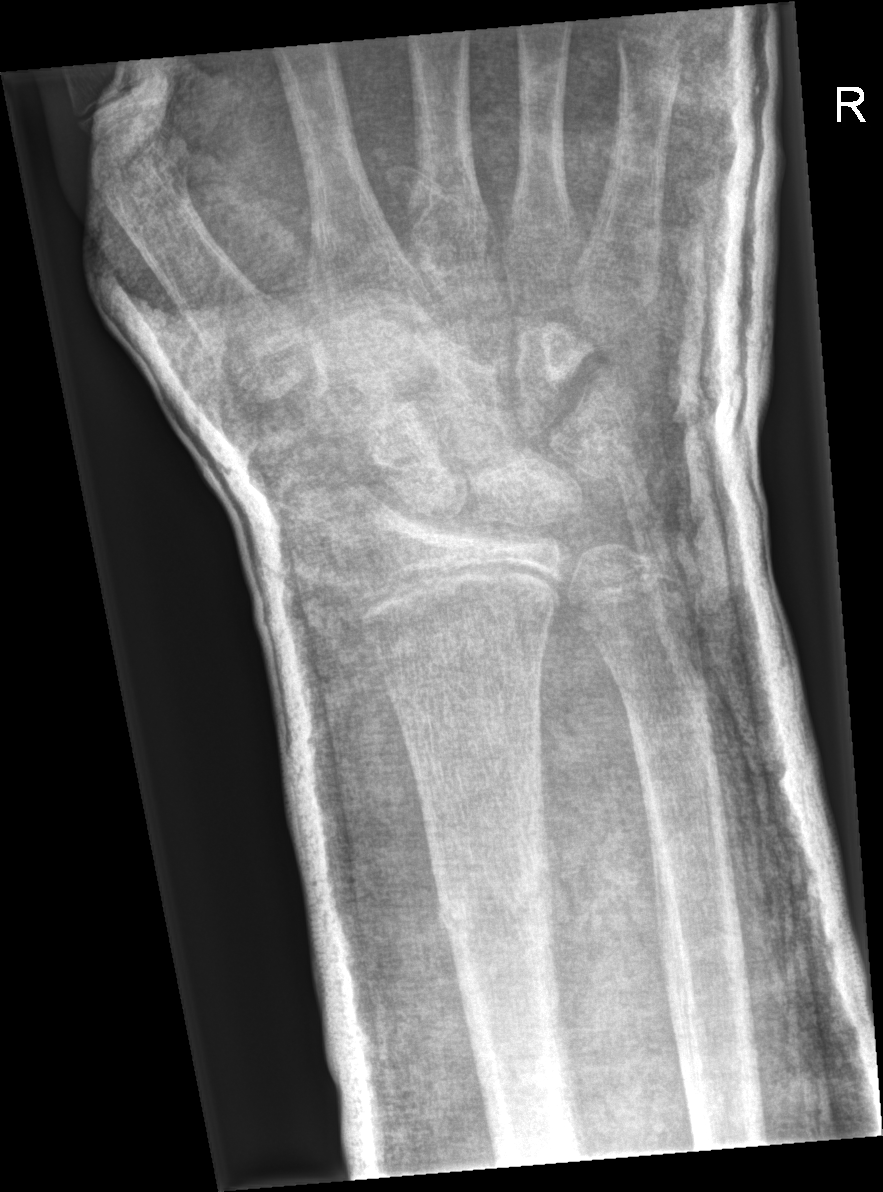 Right wrist radiograph, PA view, 13.6-year-old boy, follow-up, in cast —
fracture = [431, 854, 563, 939]